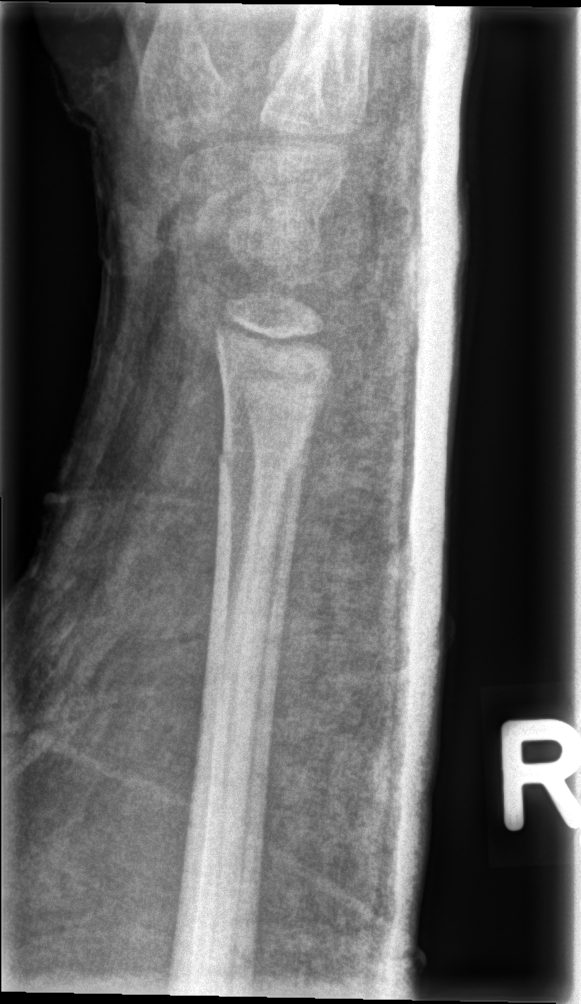 R wrist radiograph; lateral view; 10.1-year-old male; 581x1004 —
FINDINGS — Bone fracture identified at [211, 421, 311, 485]. AO code 23r-M/3.1.